Lat view, left wrist plain radiograph of the wrist, follow-up study, in cast, detector: Siemens —
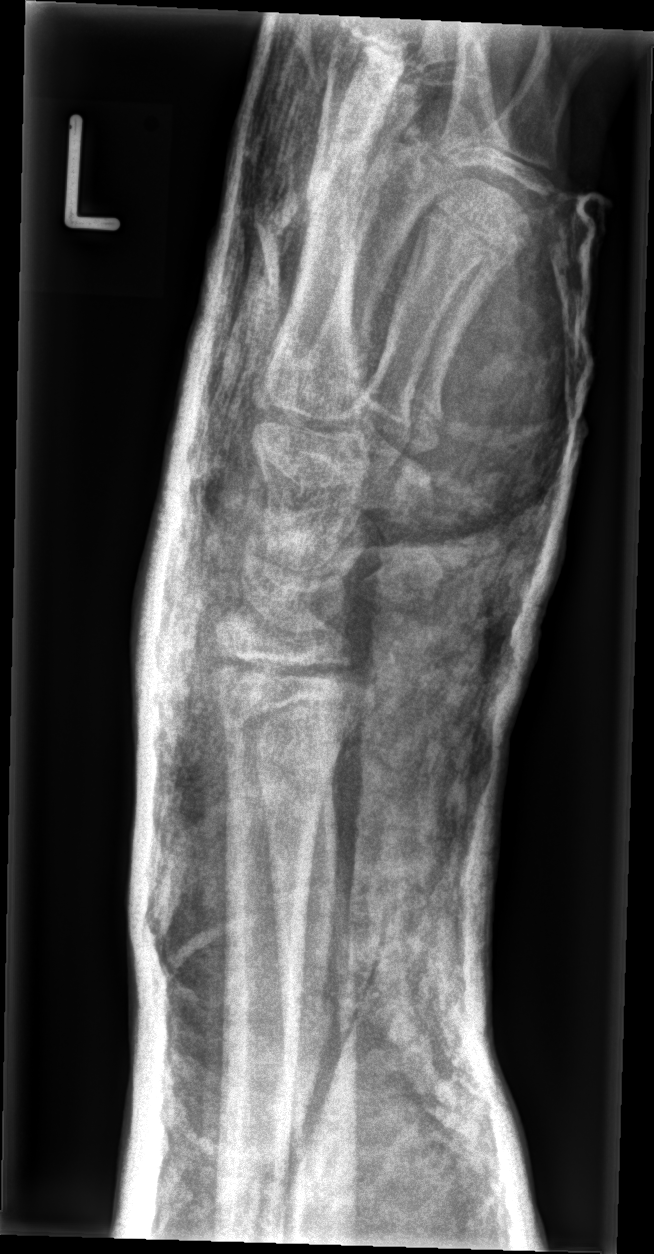

Fracture: 1 @ <209,651>-<377,730>
AO classification: 23r-E/2.1; 23u-E/7